AP; left wrist plain film; cast in situ

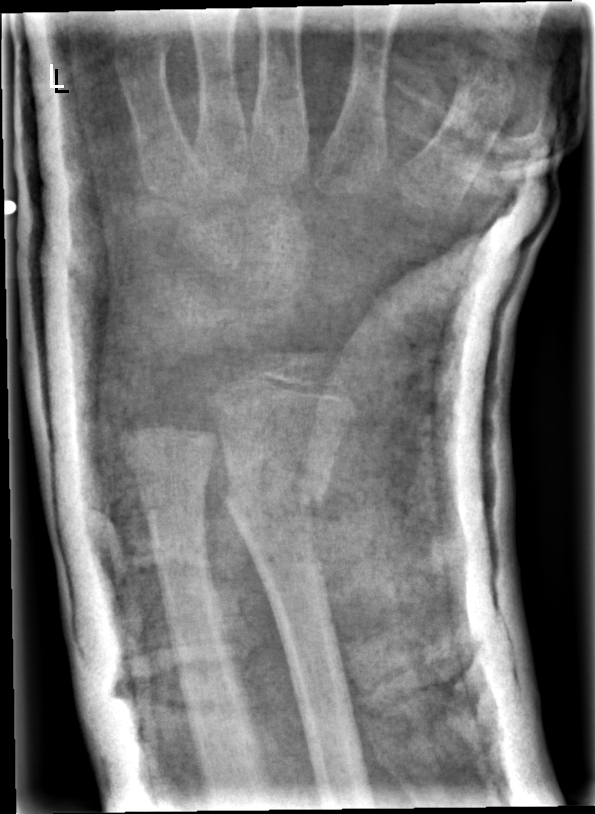 (boxes as x1,y1,x2,y2 (top-left / bottom-right, pixel units))
AO code = 23-M/3.1
fracture = 2 @ <220,456>-<330,557>, <128,458>-<212,506>